Lat | R pediatric wrist radiograph | cast present 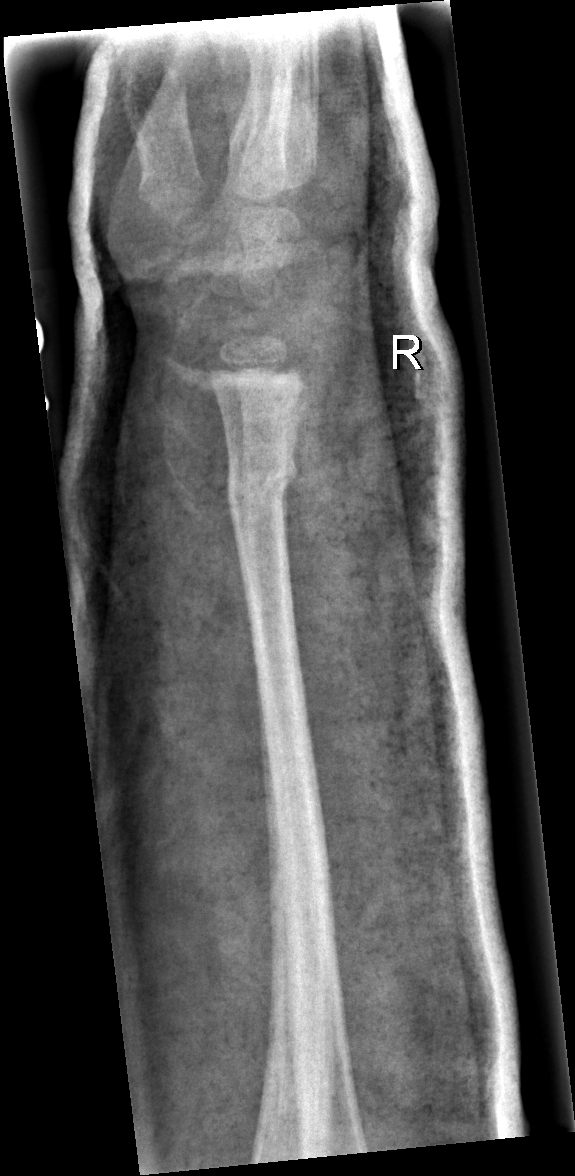
Findings: Fx — 221,448,303,516. AO/OTA classification: 23-M/2.1.